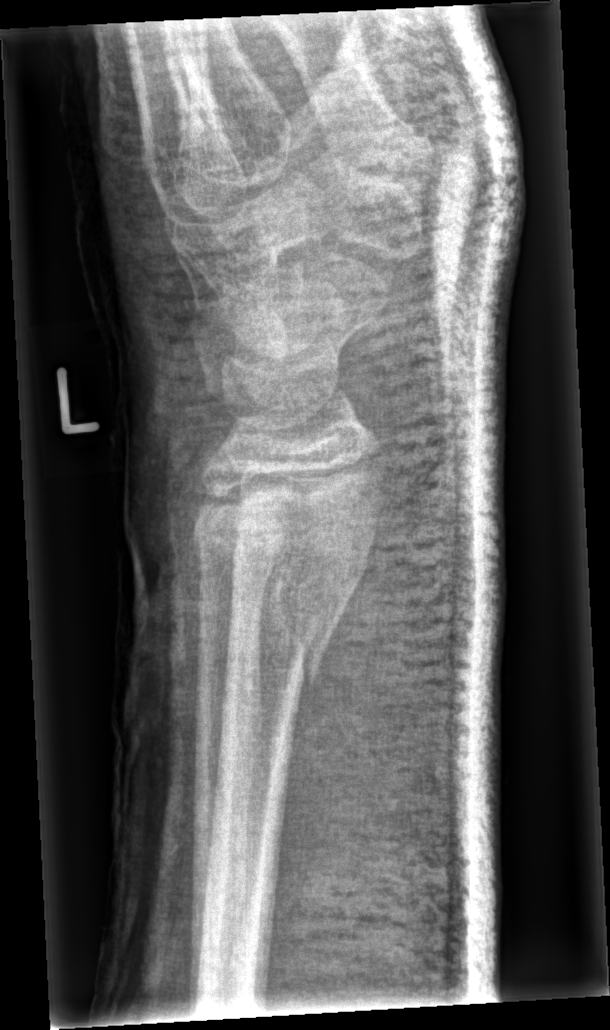 Lat projection · L wrist XR —
bone fracture: (left=182, top=491, right=372, bottom=695)